Lateral projection; right wrist plain film; pediatric patient (girl, age 9.3):
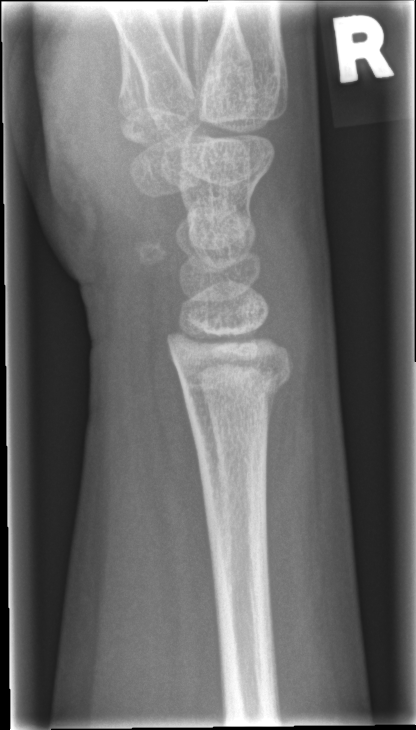
Q: What is the AO/OTA classification?
A: AO/OTA classification: 23r-M/2.1
Q: Locate any fractures.
A: Bone fracture: 176,353,293,410